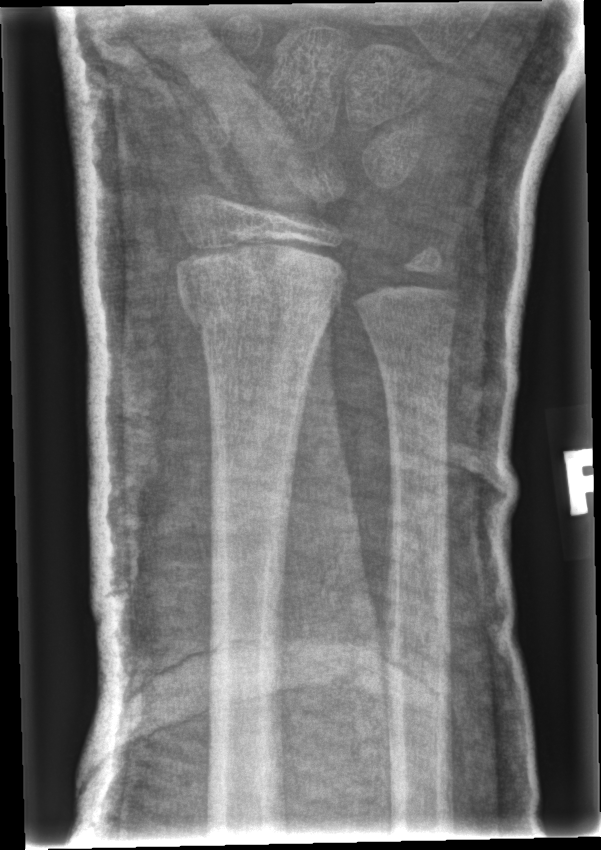 PA/AP projection | R wrist plain film | age 9.8 y, male:
(bounding boxes in image-pixel xyxy)
Q: Fracture present?
A: Fracture: [x1=173, y1=261, x2=344, y2=349]